Left wrist XR | lateral view | age 13 y, boy.
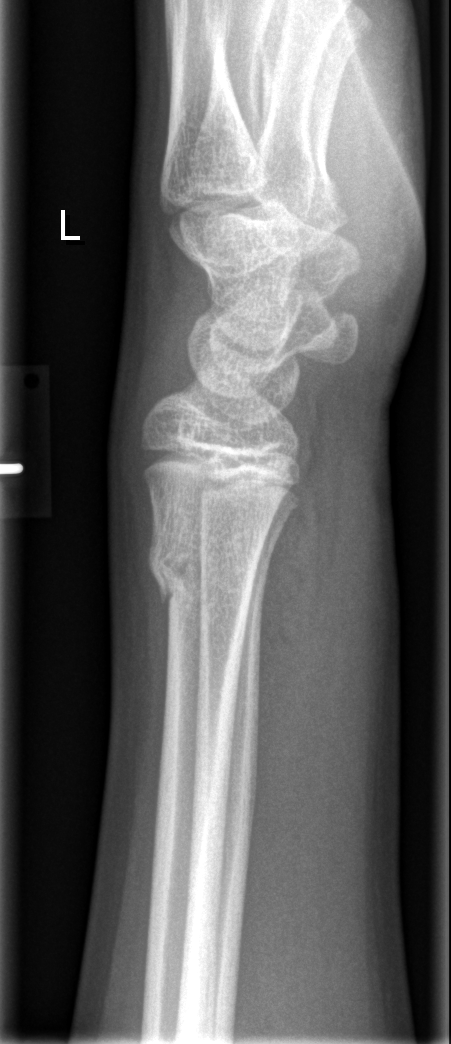

Findings: (pixel coordinates, top-left origin, xyxy) Fx — bbox(146, 523, 259, 618). Pronator quadratus fat-pad sign identified at bbox(252, 473, 328, 739).